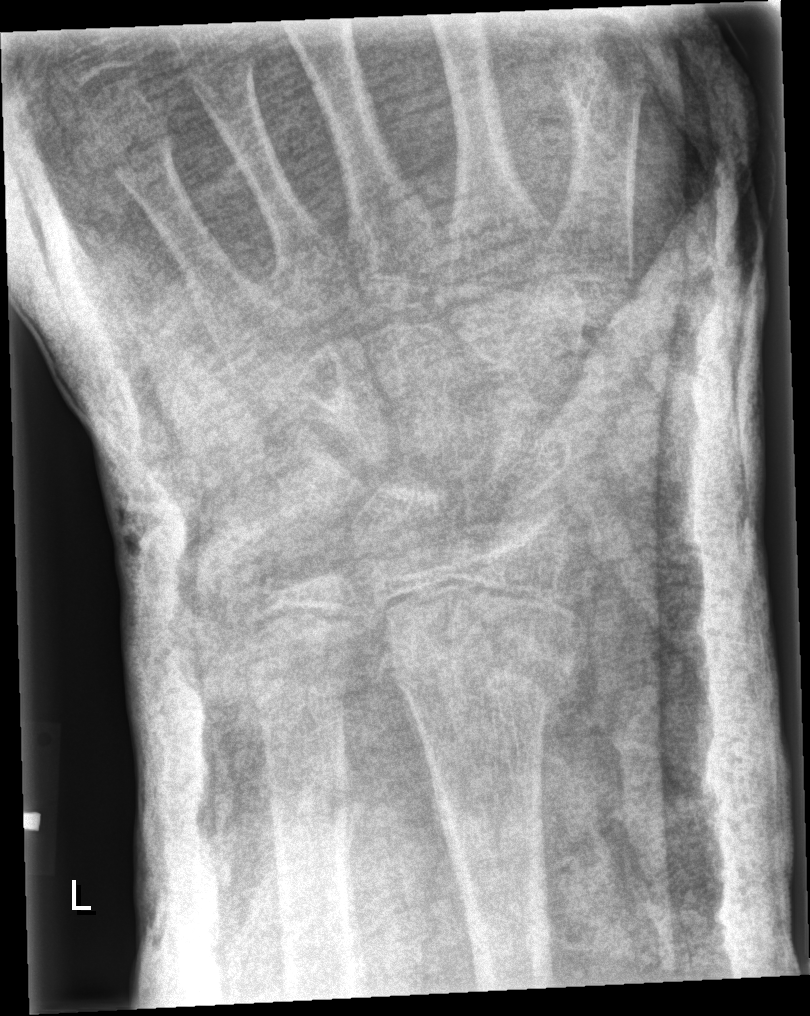

Lt wrist X-ray | frontal projection | 13.9y M | subsequent exam | imaged through cast —
(coordinates are [x1, y1, x2, y2] in image pixels)
Q: Any fracture seen?
A: One fracture at (372, 622, 584, 732)
Q: AO code?
A: AO/OTA classification: 23r-M/3.1; 23u-M/2.1; 23u-E/7